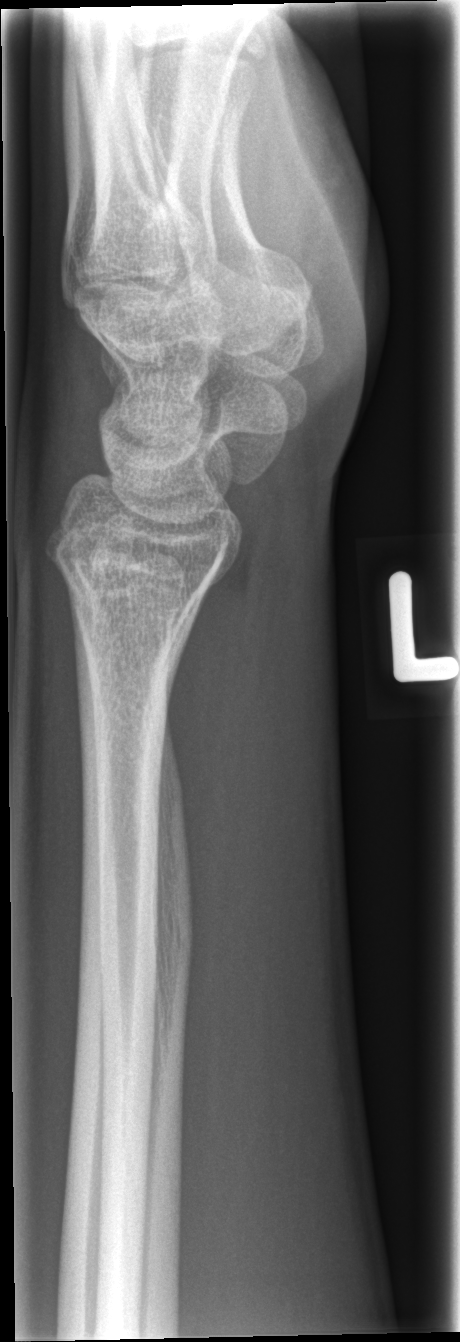

Left wrist radiograph; lateral:
• Fracture classified AO/OTA 23r-M/2.1.
• One bone fracture at (42, 538, 218, 640).